Lateral · L wrist plain film · image 69.4 mm wide.
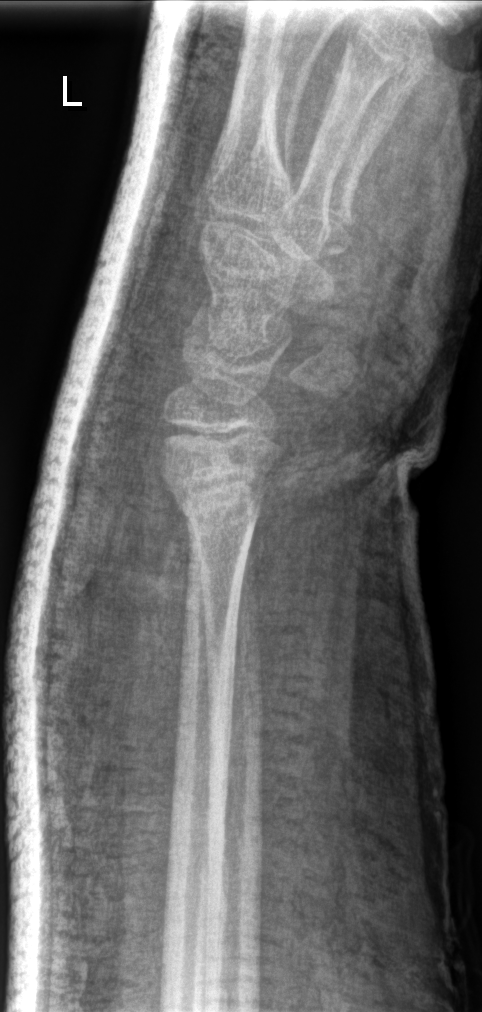 Fracture classified AO/OTA 23r-M/3.1; 23u-M/2.1. One Fx at 162 440 275 538.